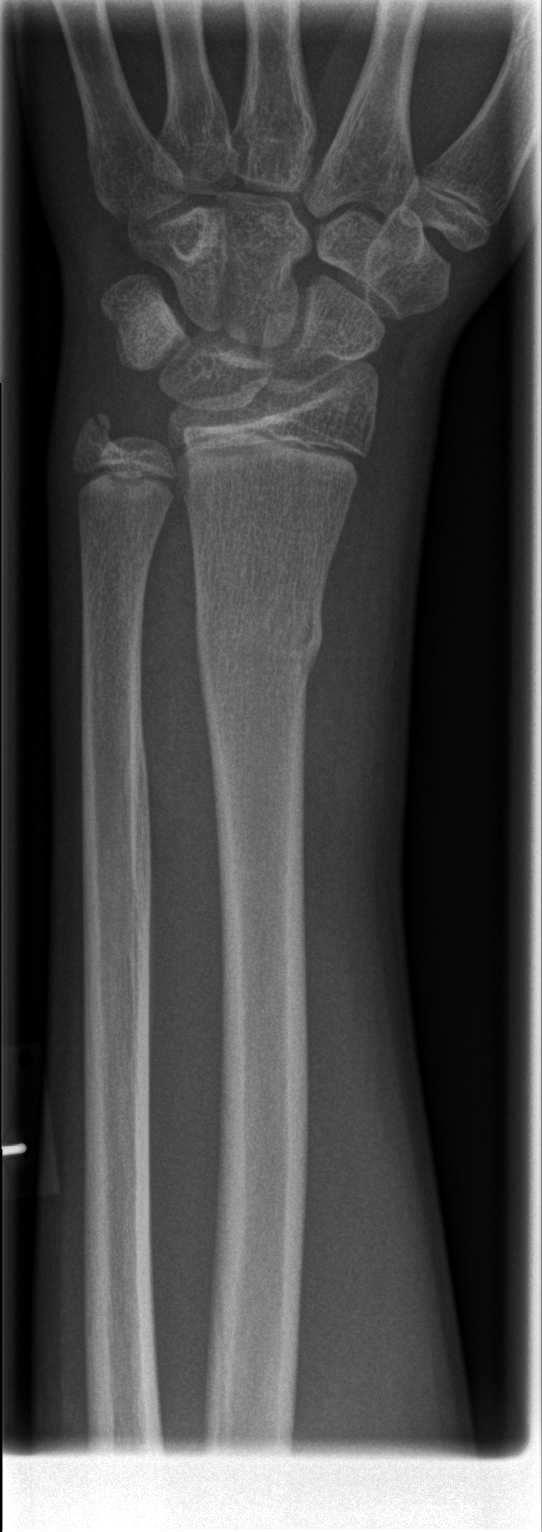

Posteroanterior; left wrist plain film —
Boxes as x1,y1,x2,y2 (top-left / bottom-right, pixel units). Fx: 189,593,329,693; 67,403,131,470.